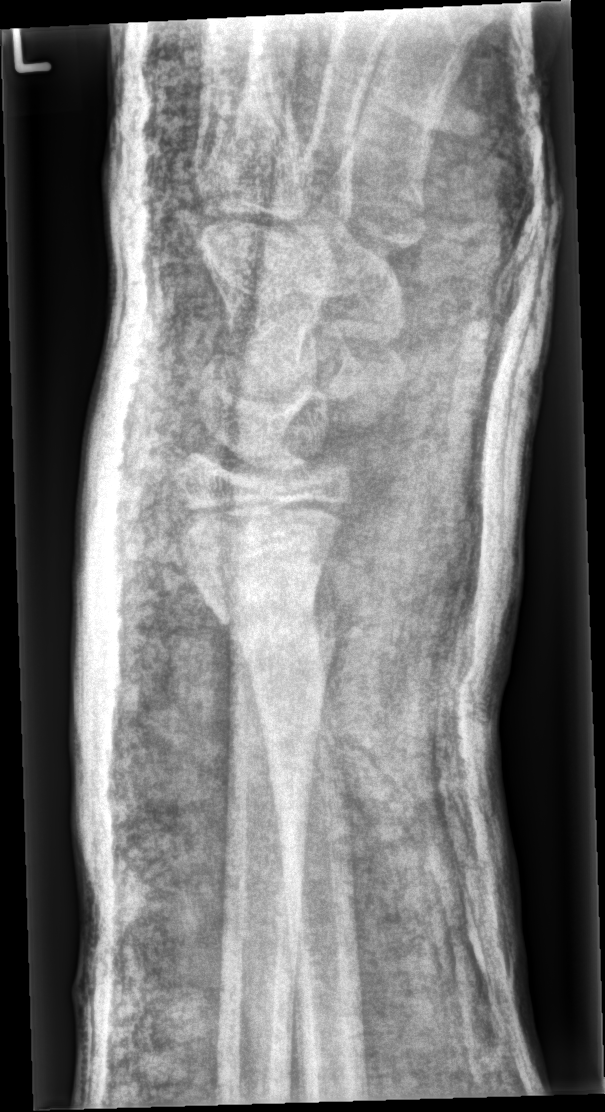
Lateral; left wrist plain film; 13.7-year-old boy; follow-up; Siemens; image size 605x1112:
FINDINGS — One fracture at <210,595>-<347,654>.